Lateral; Rt pediatric wrist radiograph; pediatric patient (girl, age 14.2); detector: Siemens: 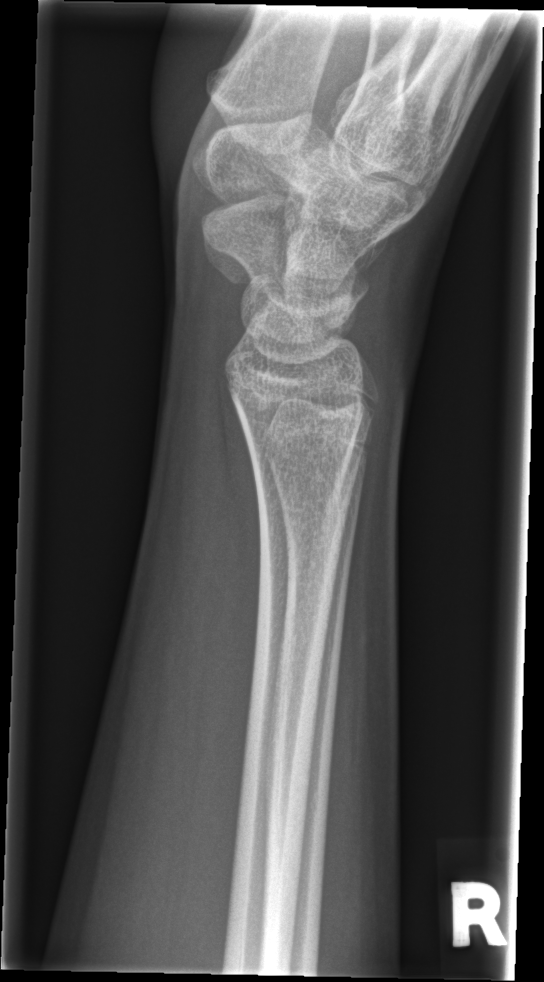 Fx = none labeled